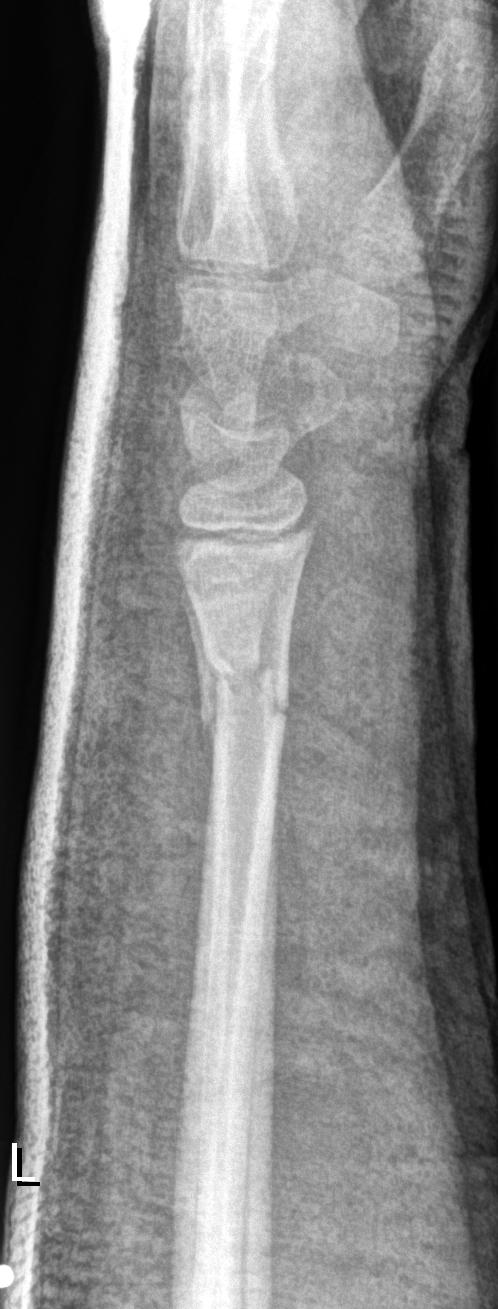 Lat projection, left wrist X-ray, age 10.2 y, male, cast present, detector: Siemens —
FINDINGS — One fracture at 195 643 293 749.